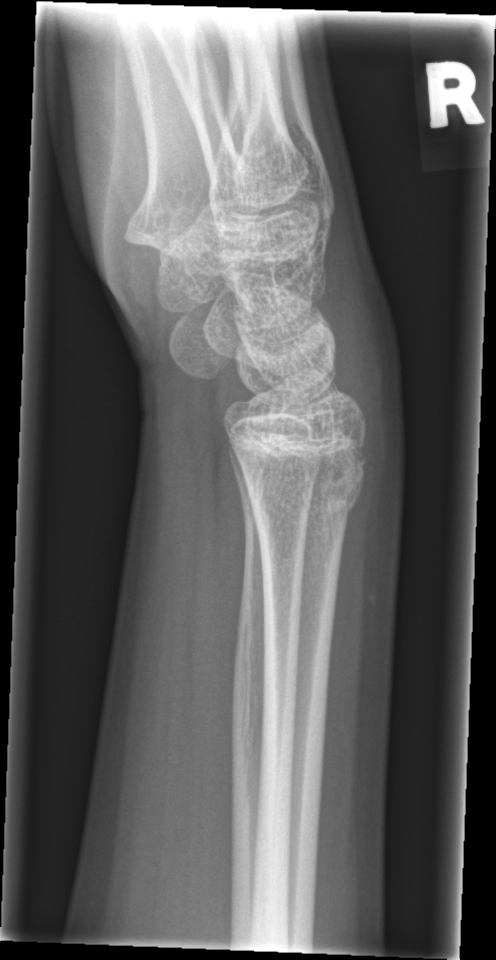

Rt wrist X-ray · lat · age 16.1 y, girl · presentation radiograph · 496 by 960 pixels:
Findings: One bone fracture at bbox(239, 459, 368, 531). Soft tissue abnormality — bbox(318, 206, 402, 432).